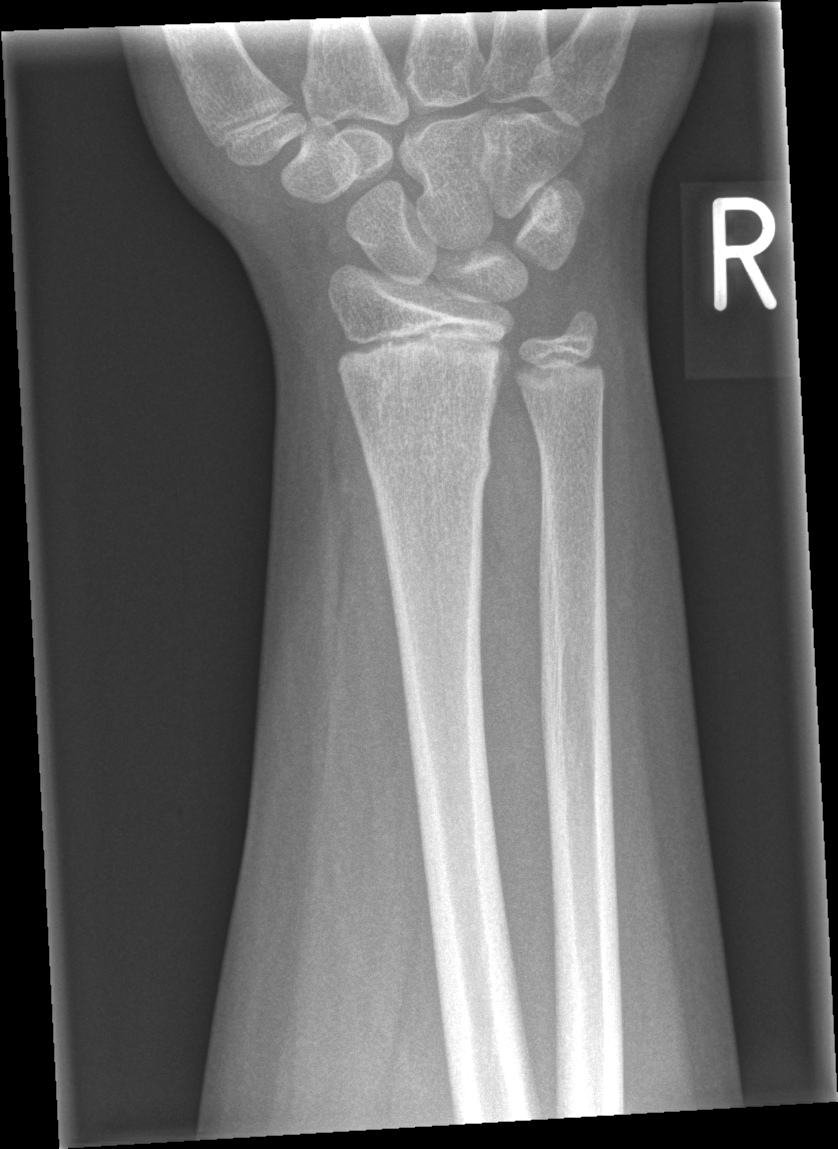
Frontal · Rt pediatric wrist radiograph · pediatric patient (boy, age 10.9) · detector: Siemens —
* AO code 23r-M/2.1.
* Fx identified at bbox(357, 421, 495, 497).